Lat view | R plain radiograph of the wrist | 9.4-year-old male:
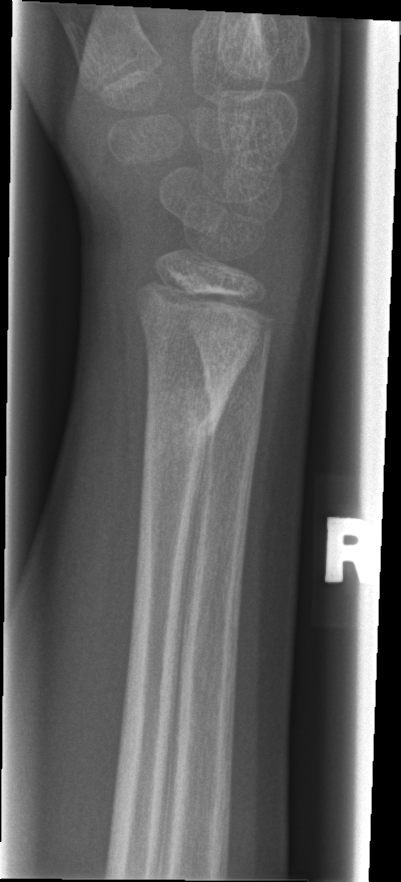 Fx = 1 @ [139, 384, 233, 463]
AO/OTA = 23r-M/2.1